Rt wrist XR, posteroanterior projection, cast present.
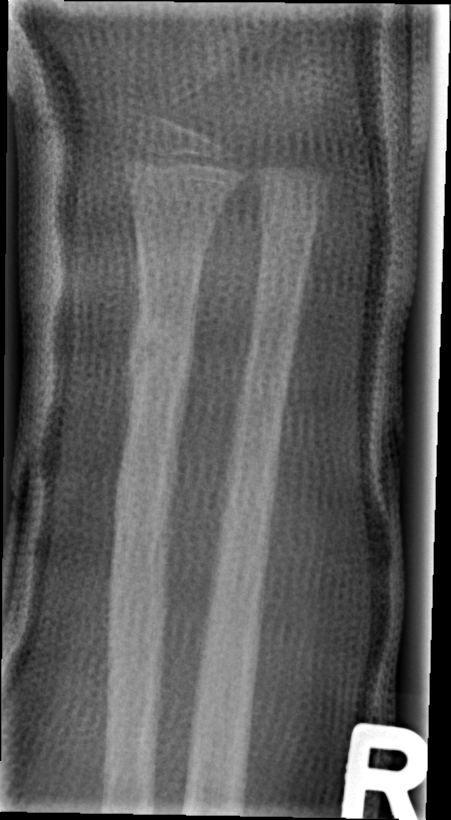
{
  "fracture": "bbox(121, 312, 198, 389)"
}